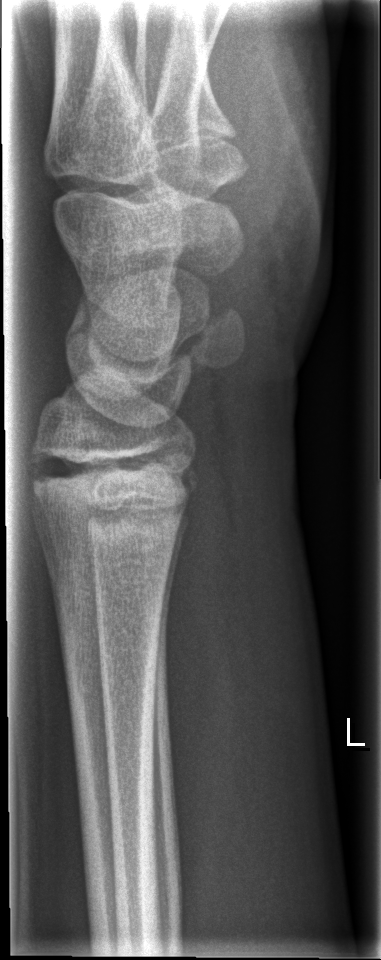

L wrist X-ray · lateral projection · Siemens
{"ao": "23r-E/1", "fracture": "1 @ [25, 446, 197, 511]"}